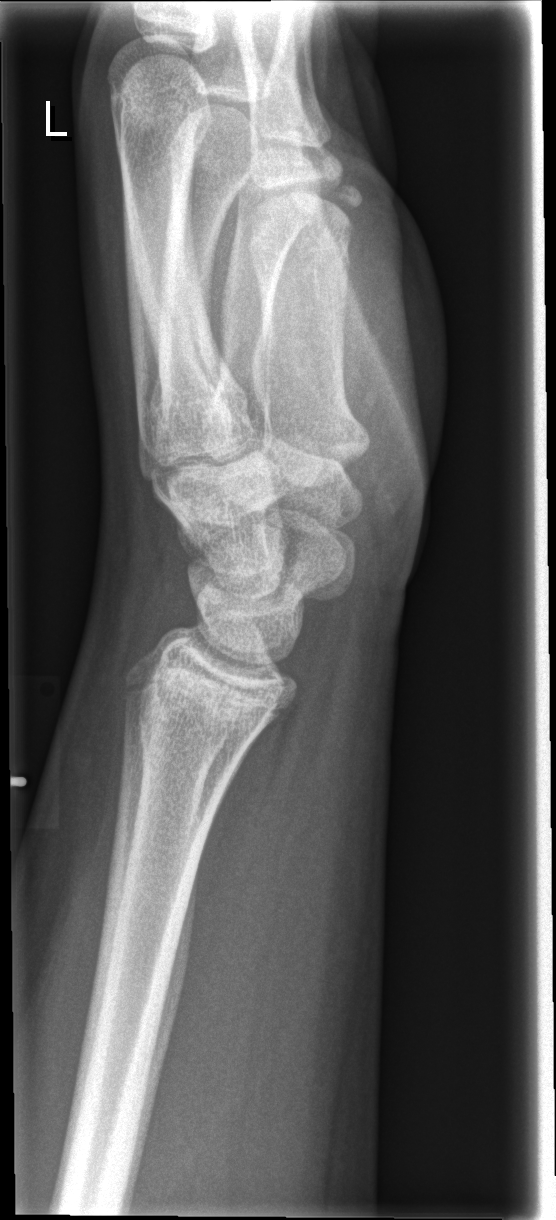
Lt wrist X-ray, lateral projection:
Fx: none labeled